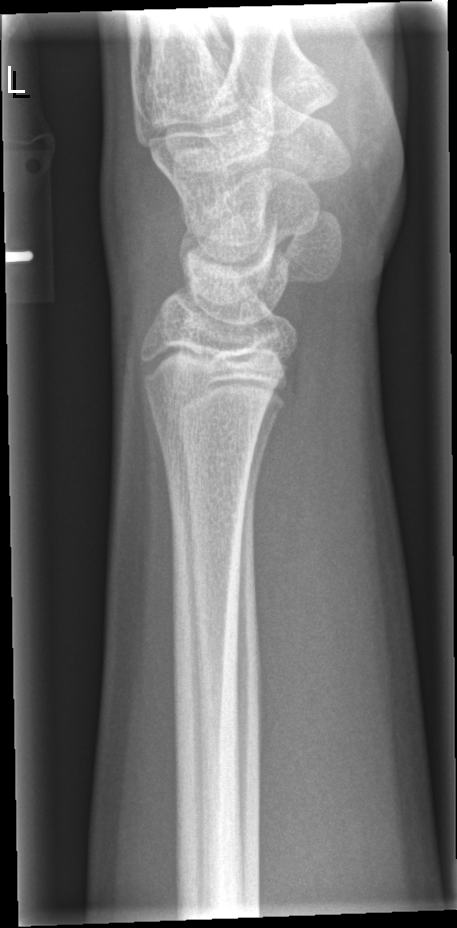
Left plain radiograph of the wrist; lateral; girl, 11.3 yo; 457 by 928 pixels:
Q: Fracture present?
A: No fracture bounding box